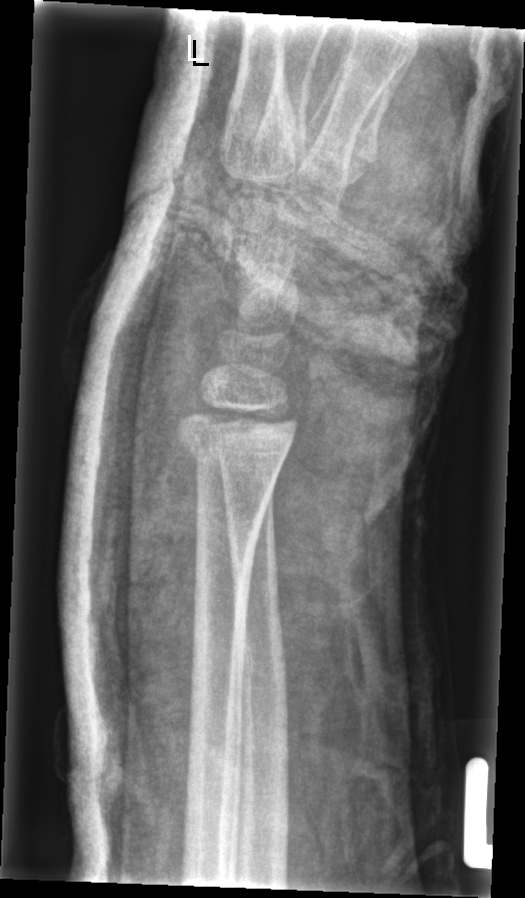
Lat projection; left wrist radiograph; 7.9-year-old male; follow-up
(boxes as x1,y1,x2,y2 (top-left / bottom-right, pixel units))
bone fracture = 1 @ 174,422,291,485